Frontal projection; right wrist plain film; initial study; 103.2 mm image width; 717 by 1274 pixels.
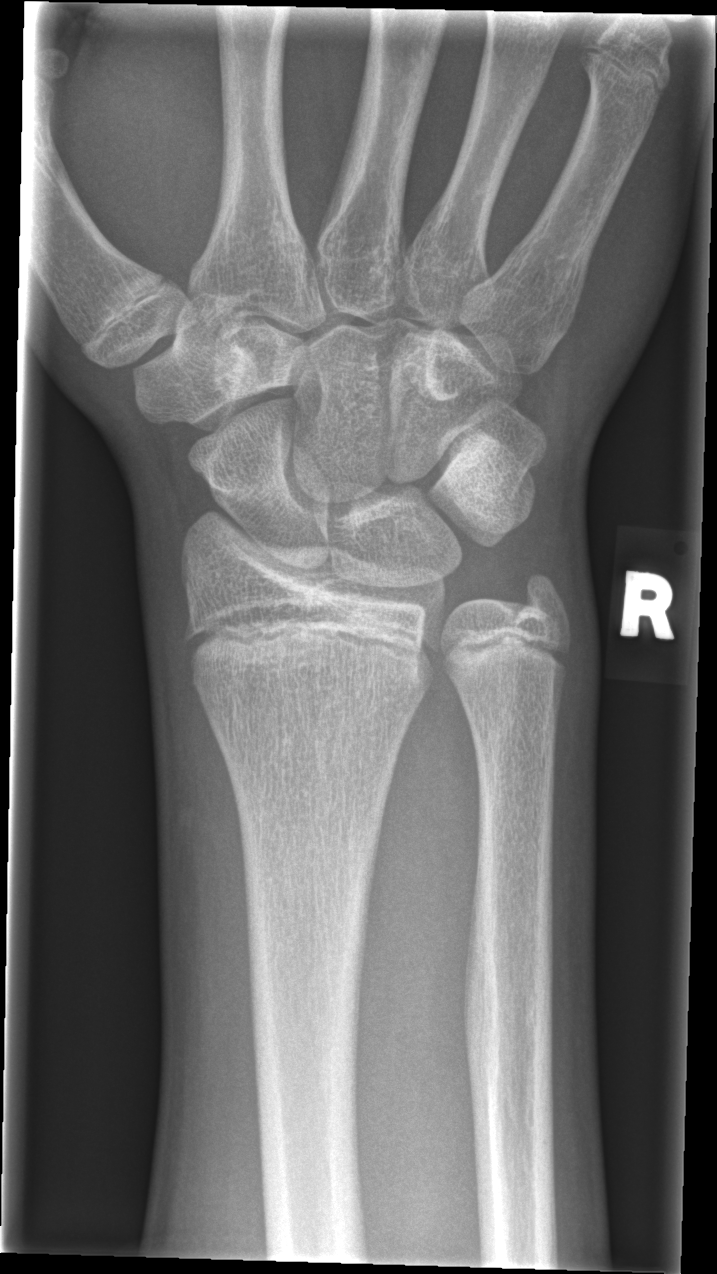

No fracture annotation.